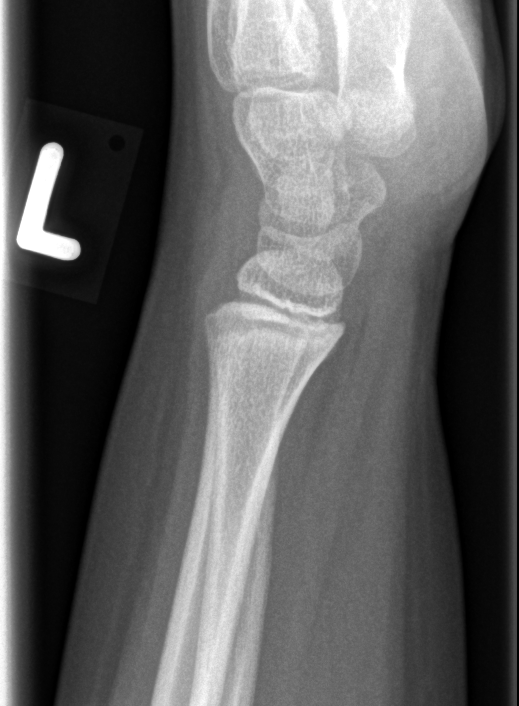

Left wrist plain film | lateral projection | 10.1-year-old boy.
No fracture labeled.